Rt wrist plain film; lat projection; pediatric patient (male, age 11.8) 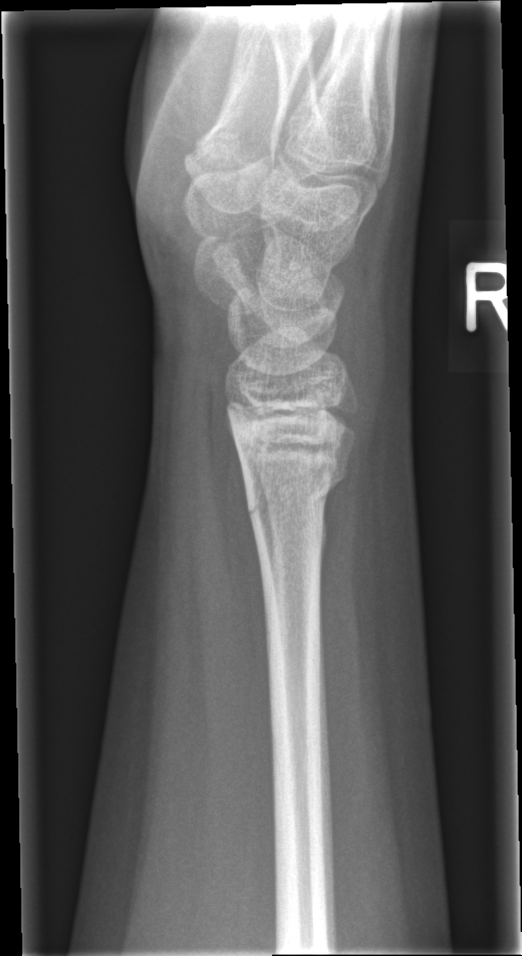

Fracture: bbox(242, 460, 350, 524).